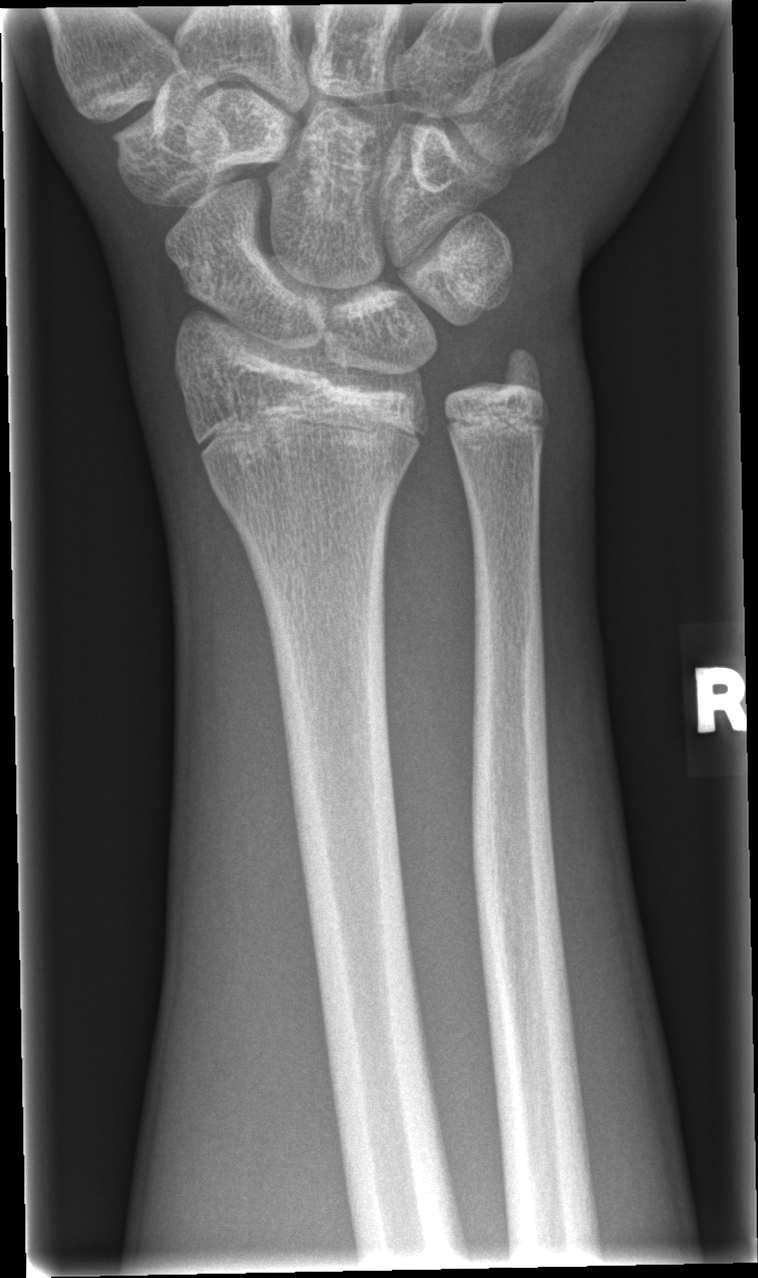

Rt plain radiograph of the wrist; AP; initial study; Siemens:
Bone fracture = none labeled